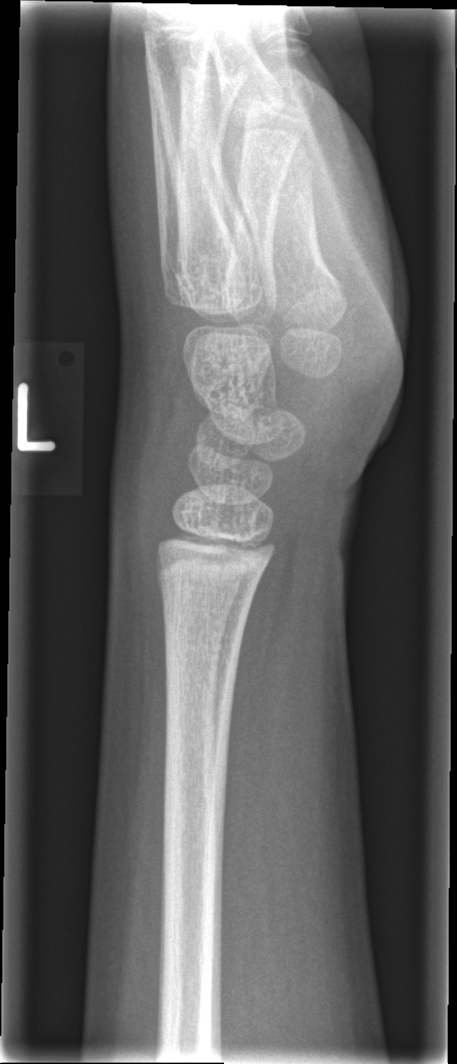
Lt wrist radiograph · lateral view —
bone fracture = none labeled